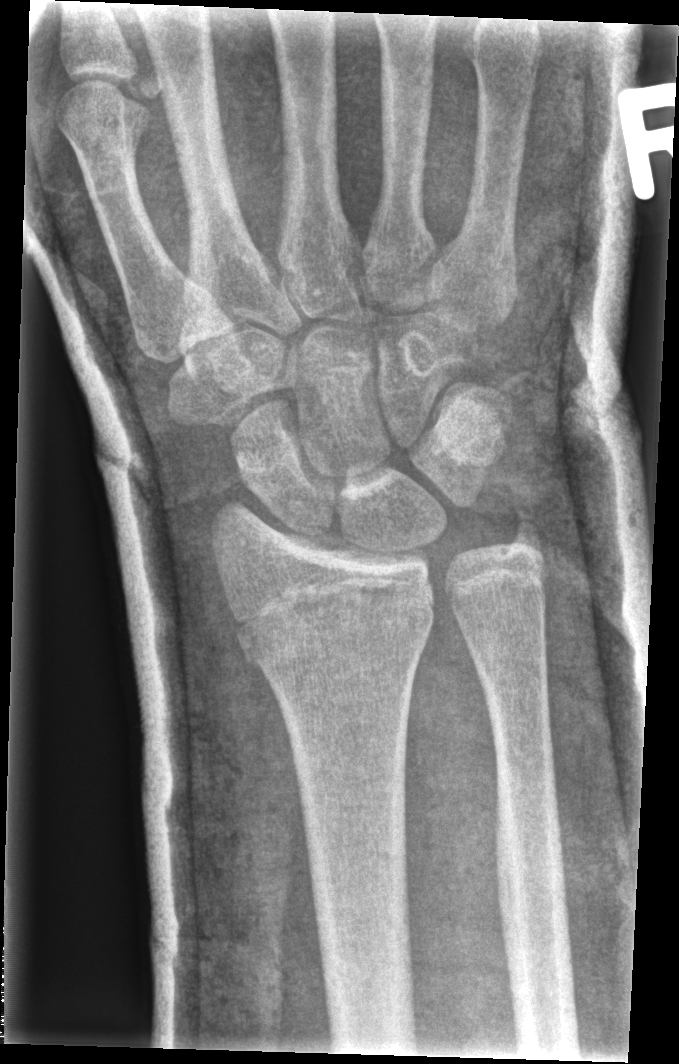
PA/AP view · right wrist plain radiograph of the wrist · 16.4-year-old female · follow-up · cast in situ · acquired on Siemens —
Fracture: [235, 580, 439, 674]; [489, 506, 551, 564].
AO code 23r-E/2.1; 23u-E/7.